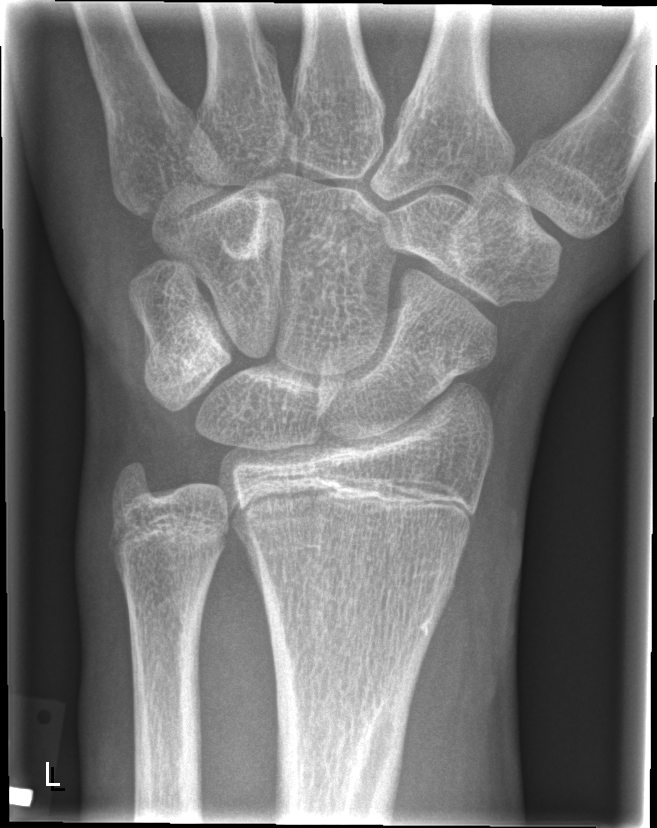 L wrist radiograph; posteroanterior view; 16.2y M
• Pixel coordinates, top-left origin, xyxy.
• One soft-tissue finding at [408, 440, 538, 768].
• No Fx annotated.